Right wrist radiograph | AP projection:

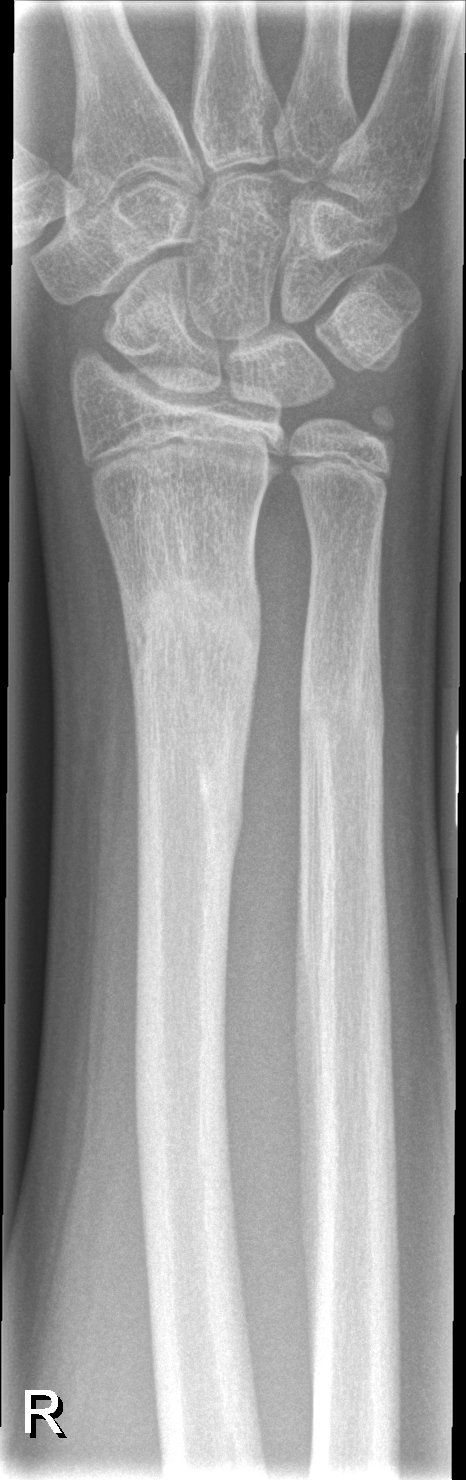
FINDINGS — AO/OTA classification: 23r-M/3.1; 22u-D/4.1; 23u-E/7. Fracture identified at bbox(121, 561, 265, 885), bbox(294, 617, 389, 796), bbox(351, 397, 406, 455). Decreased bone density (osteopenia). Periosteal new bone: bbox(291, 669, 327, 1356).